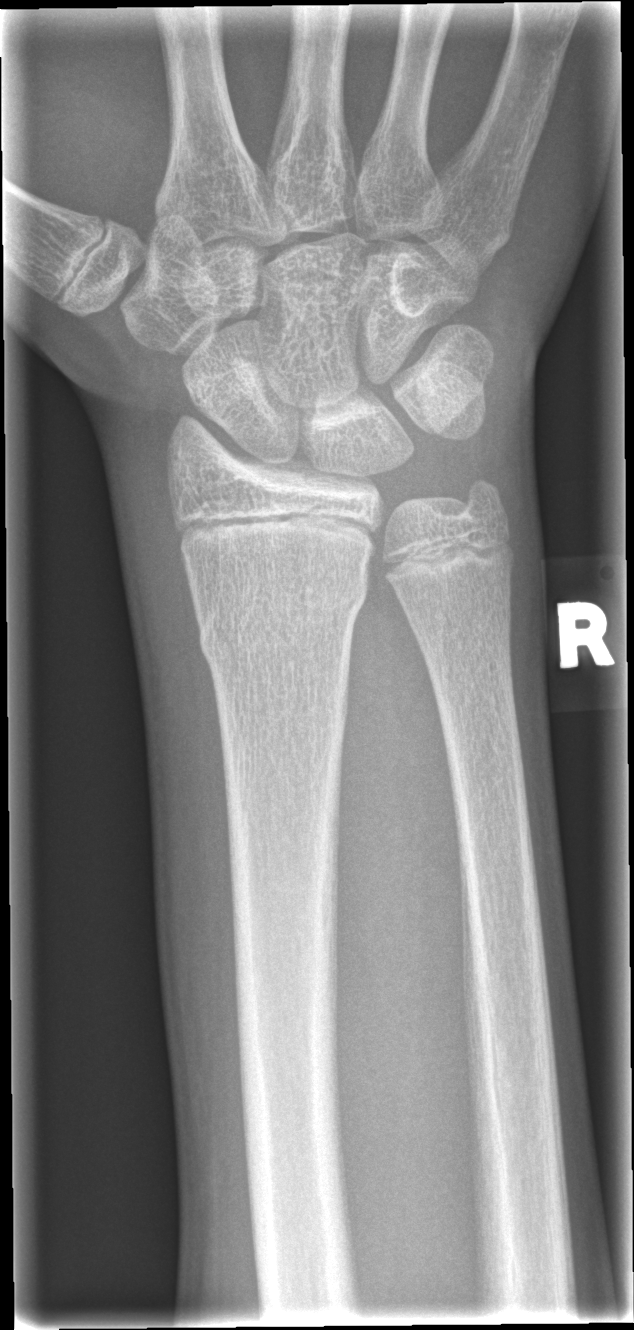
Rt wrist X-ray · PA/AP · male, 16.5 yo · detector: Siemens · 634 by 1330 pixels —
{"ao": "23r-M/2.1", "fracture": "1 @ 192 570 371 667"}